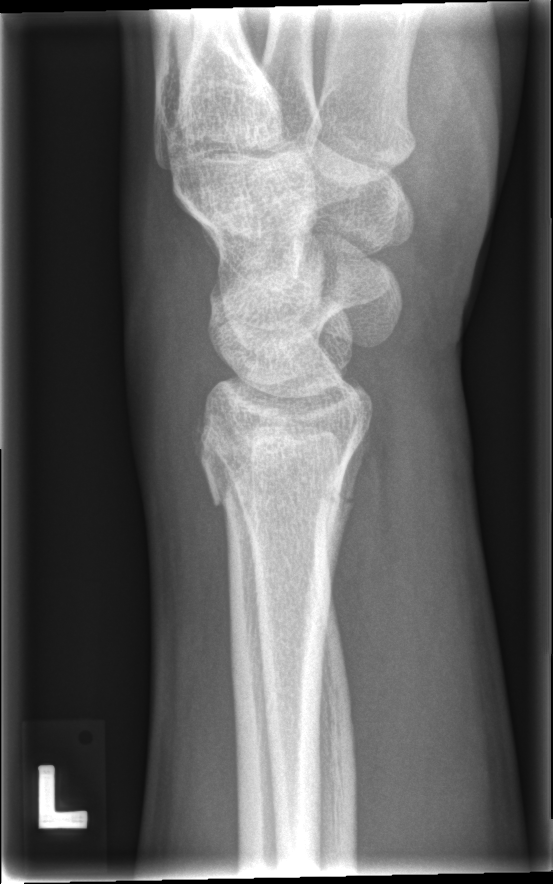
Left wrist X-ray | lat | age 17.9 y, male | image width 79.6 mm | 553 x 884 px —
Fracture classified AO/OTA 23r-M/3.1; 23u-E/7. One soft-tissue finding at (121, 173, 219, 481). Fracture — (204, 458, 360, 525).